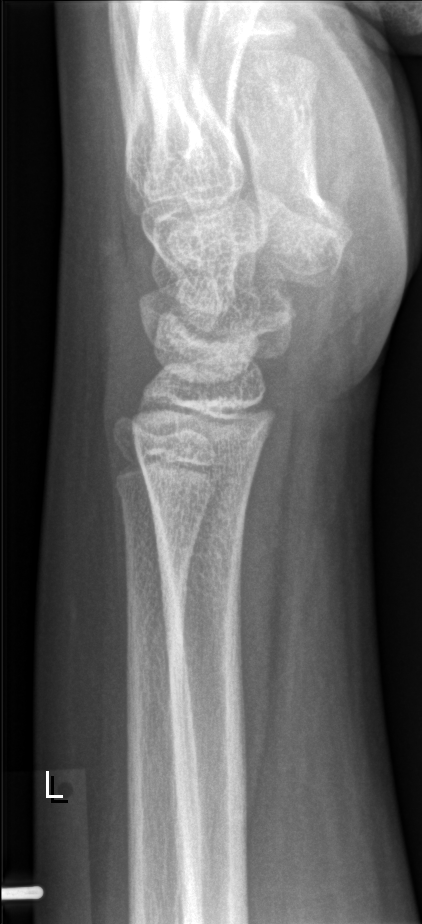 Lat, L wrist plain film, age 9.8 y, boy, image width 60.8 mm.
Fracture: none labeled.